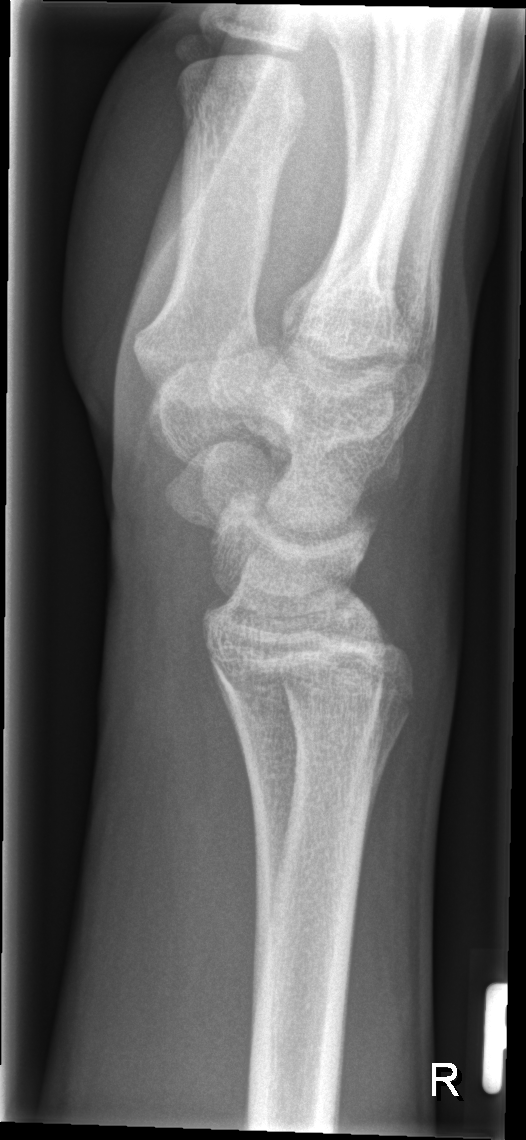 Right plain radiograph of the wrist; lat —
FINDINGS: Fracture classified AO/OTA 72B(b). Fracture: present but not clearly seen in this view.